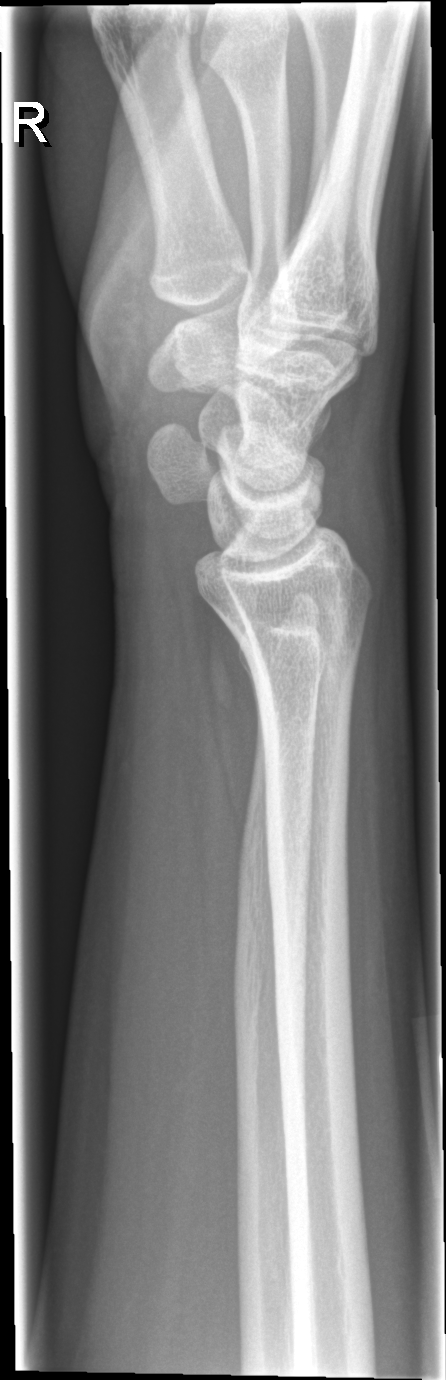 Lat projection, R wrist plain film, girl, 17 yo, presentation radiograph, 64.2 mm image width —
fracture: none labeled